Lat · L wrist plain film · 9.3-year-old girl · initial study · image 52.1 mm wide · 362 by 1082 pixels.

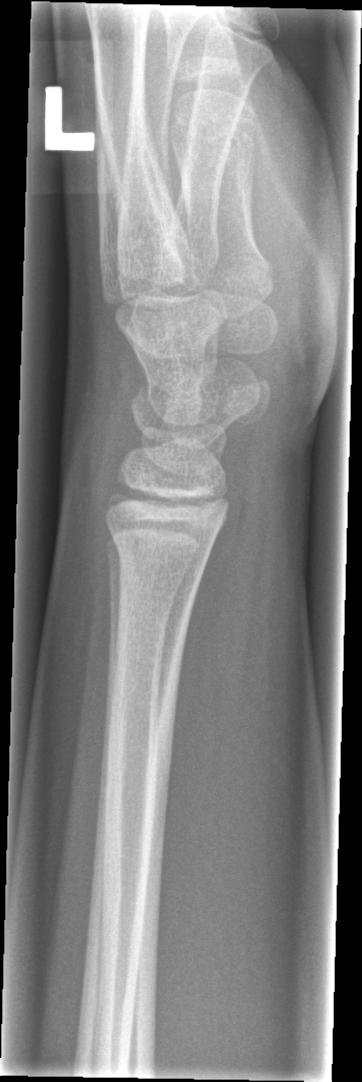

FINDINGS: Fracture: 106,518,217,581. AO code 23r-M/2.1.